Lat · Rt plain radiograph of the wrist.
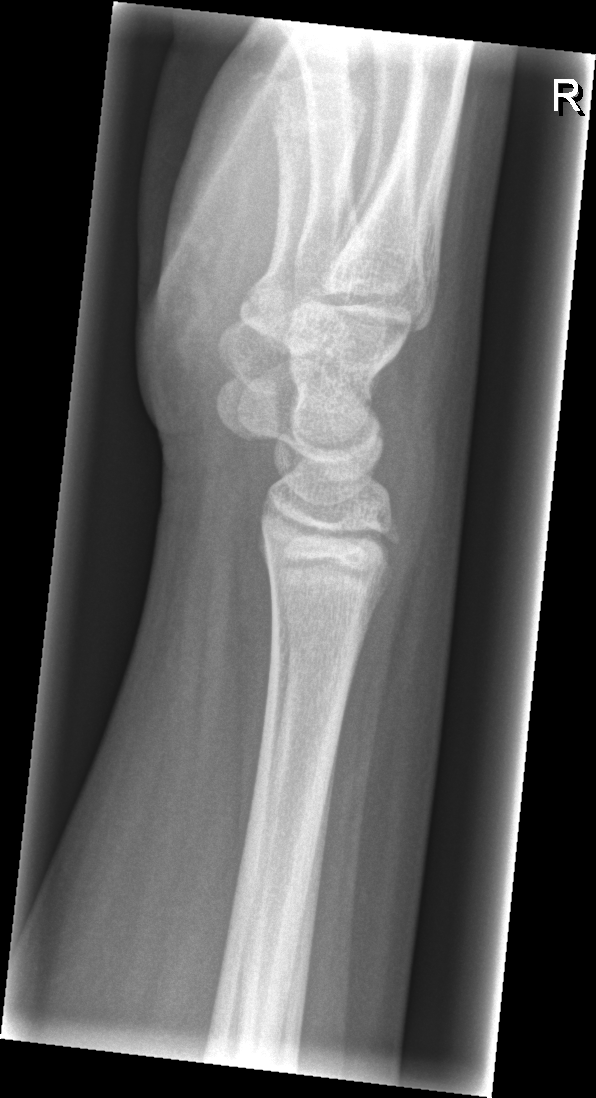
Findings: No fracture annotation.